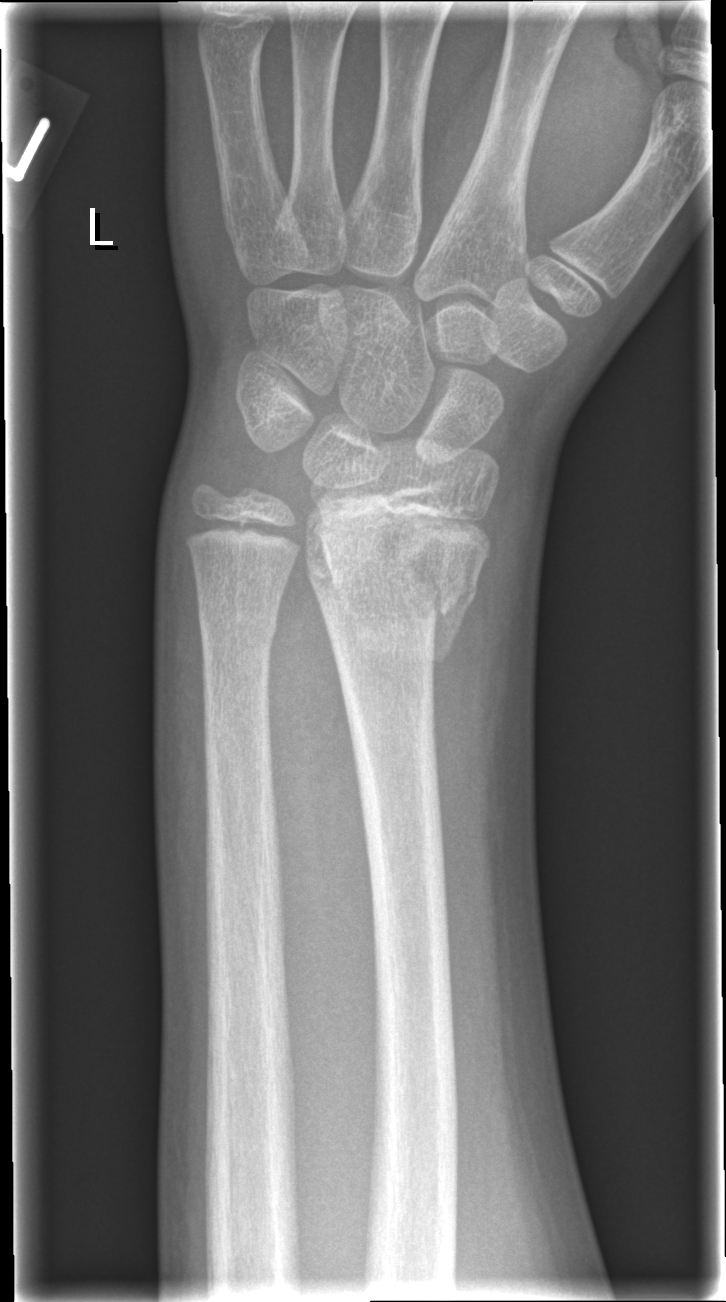

Left wrist plain film, PA:
Fracture = (left=301, top=506, right=481, bottom=671); (left=193, top=595, right=282, bottom=652)
AO code = 23r-M/3.1; 23u-M/2.1